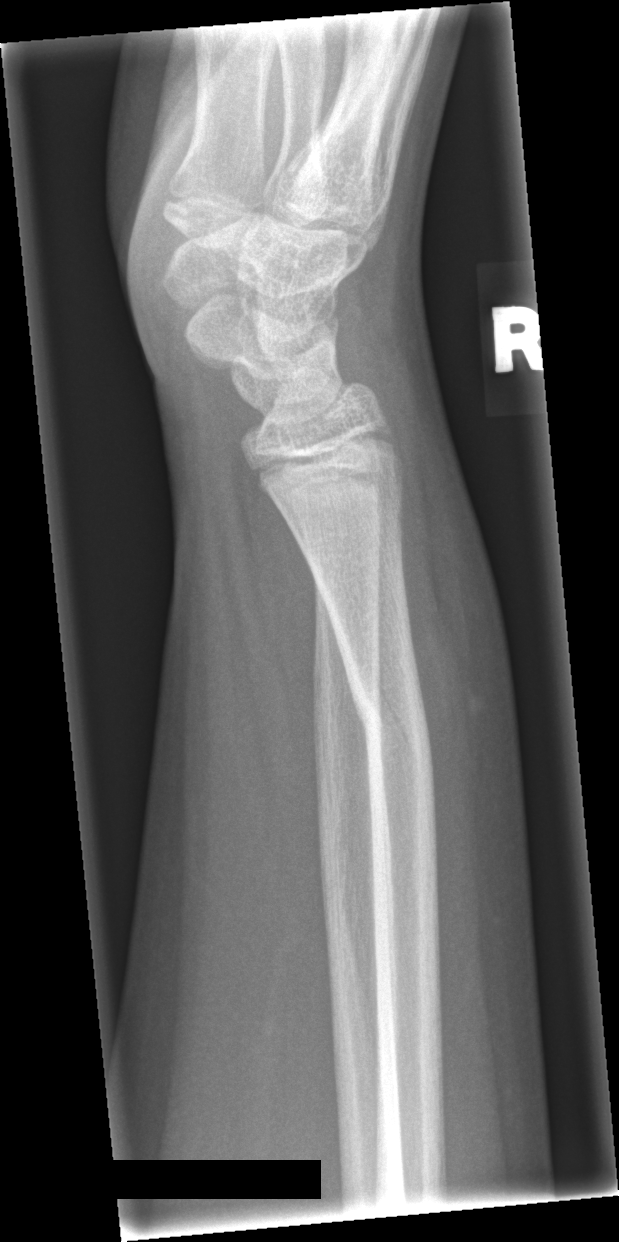 Right wrist X-ray | lat view | 10.5y F | Siemens
fracture: (left=346, top=676, right=440, bottom=789)